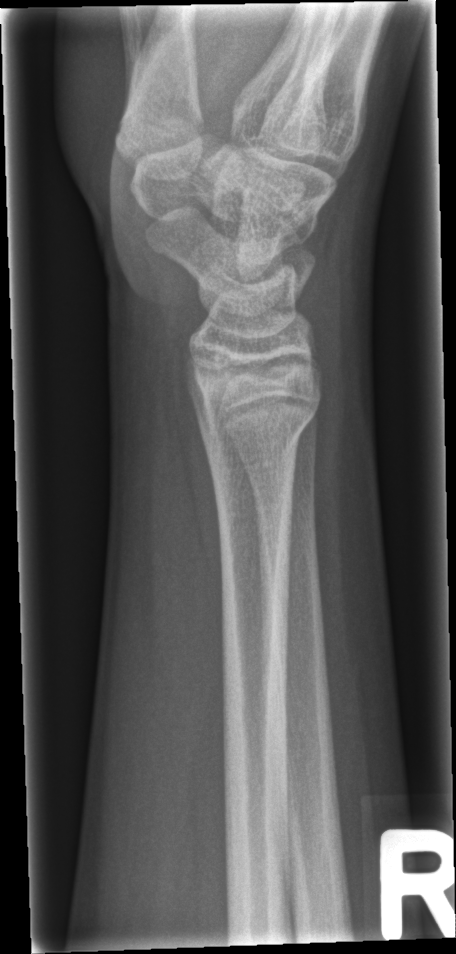
Lat view · right wrist plain film · image size 456x954:
Bone fracture identified at bbox(198, 403, 316, 464).